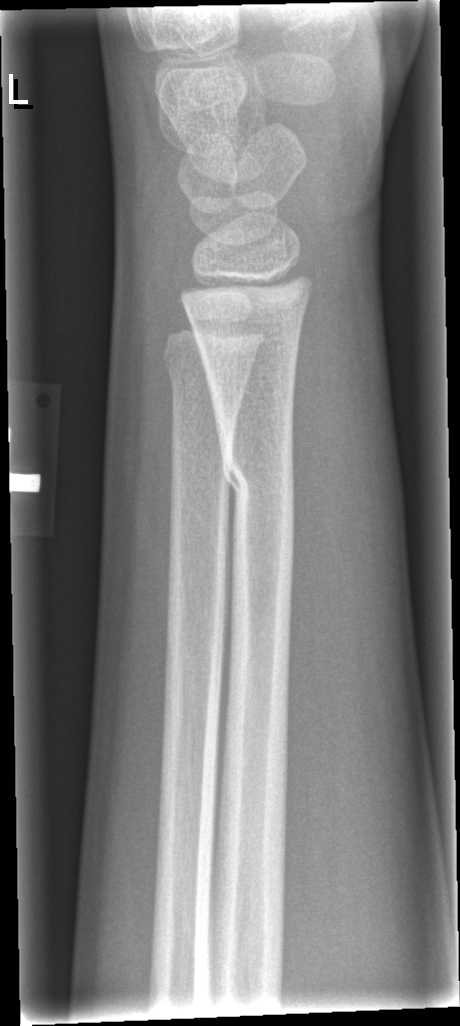 Left wrist plain film, lat, age 8 y, boy
Soft-tissue finding: 289,355,408,652. Fracture classified AO/OTA 23-M/2.1. Two bone fractures at 216,445,299,519; 159,346,261,396.